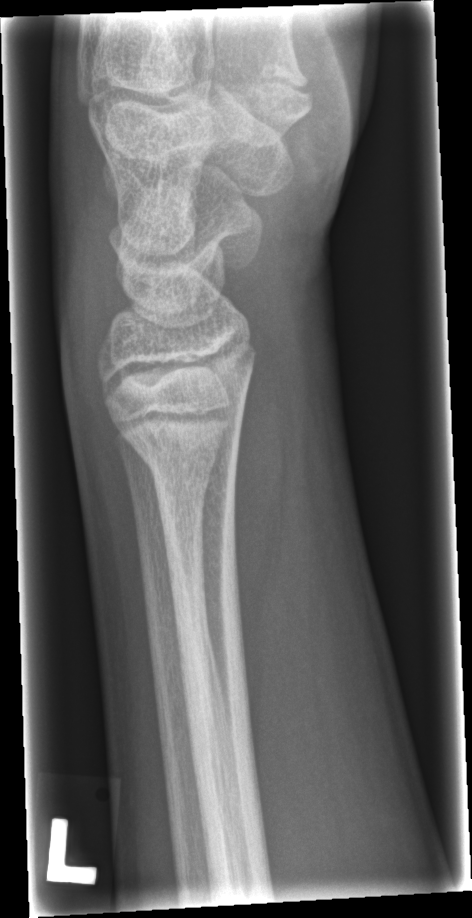
Left wrist XR · lat view · boy, 15.4 yo · initial study · Siemens.
One bone fracture at [123, 418, 243, 484].